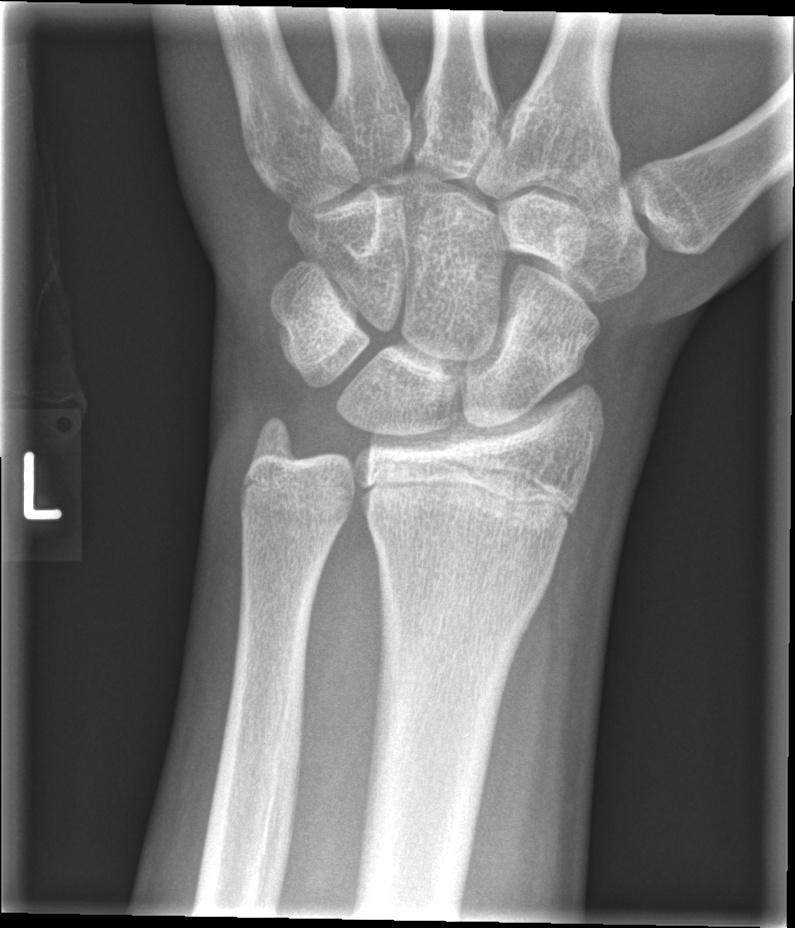

L wrist plain film, frontal, image 114.5 mm wide
FINDINGS — Fracture: none labeled.